PA | right wrist radiograph | presentation radiograph — 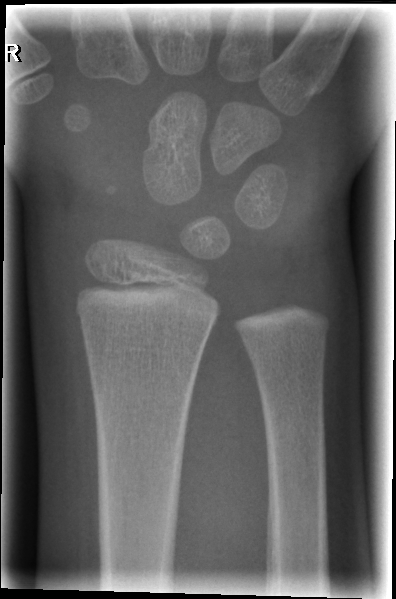

Findings: No Fx annotated.